Right wrist XR, PA/AP, male, 14.2 yo, follow-up study, Siemens, 510 x 846 px 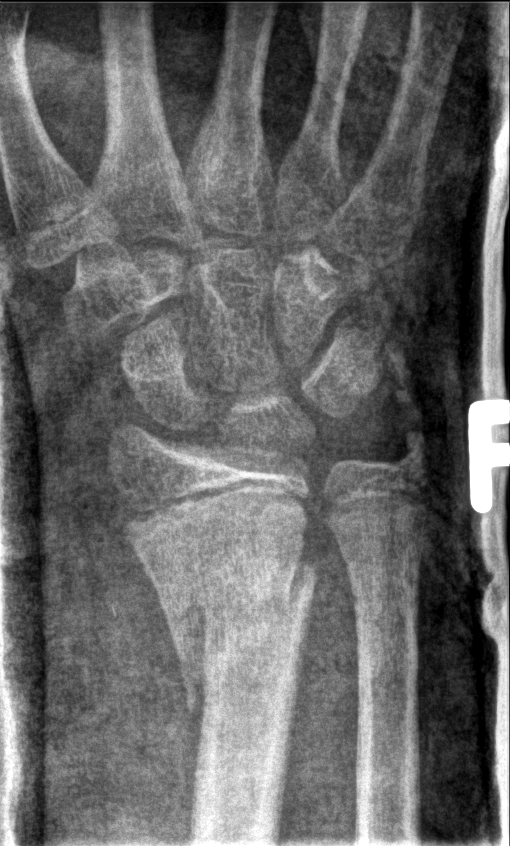 Q: Is there a fracture?
A: Fracture identified at <182,559>-<321,721>; <374,422>-<437,487>
Q: AO code?
A: Fracture classified AO/OTA 23r-M/3.1; 23u-M/2.1; 23u-E/7